PA view; right wrist plain radiograph of the wrist; 11.9y F; cast in situ; 564 by 1104 pixels — 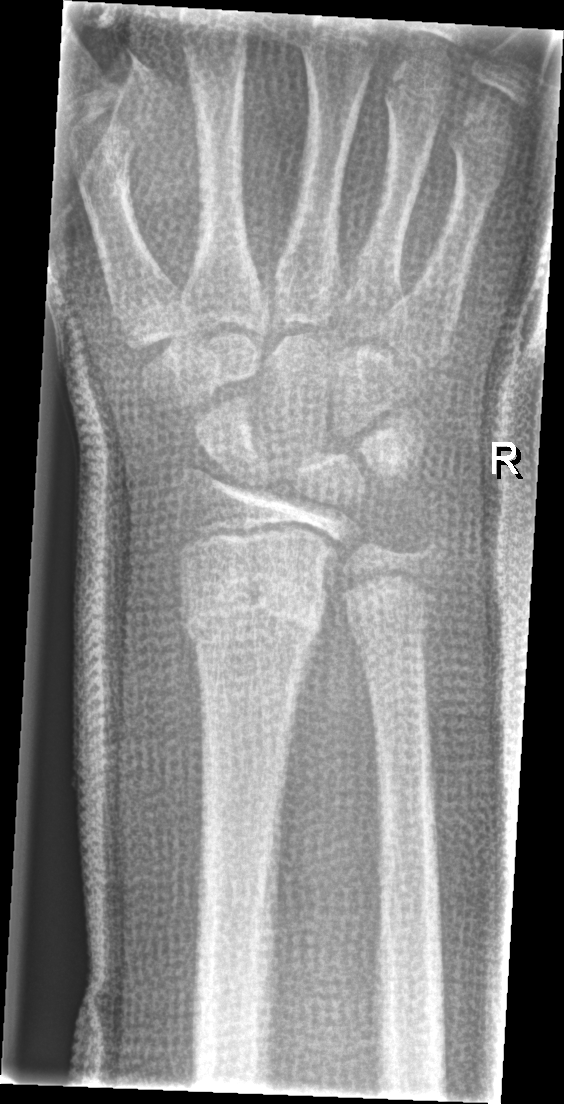 (coordinates are [x1, y1, x2, y2] in image pixels)
Q: Any fracture seen?
A: Two fractures at <175,570>-<329,656> <334,550>-<444,630>